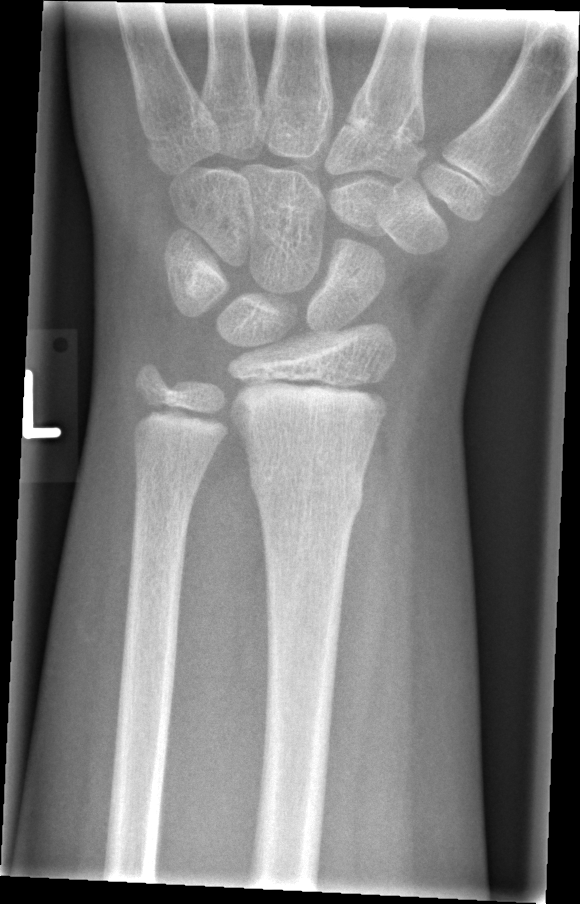

AP projection | left wrist X-ray
(bounding boxes in image-pixel xyxy)
Q: Locate any fractures.
A: Fracture: (left=244, top=458, right=367, bottom=521)
Q: AO code?
A: AO code 23r-M/2.1